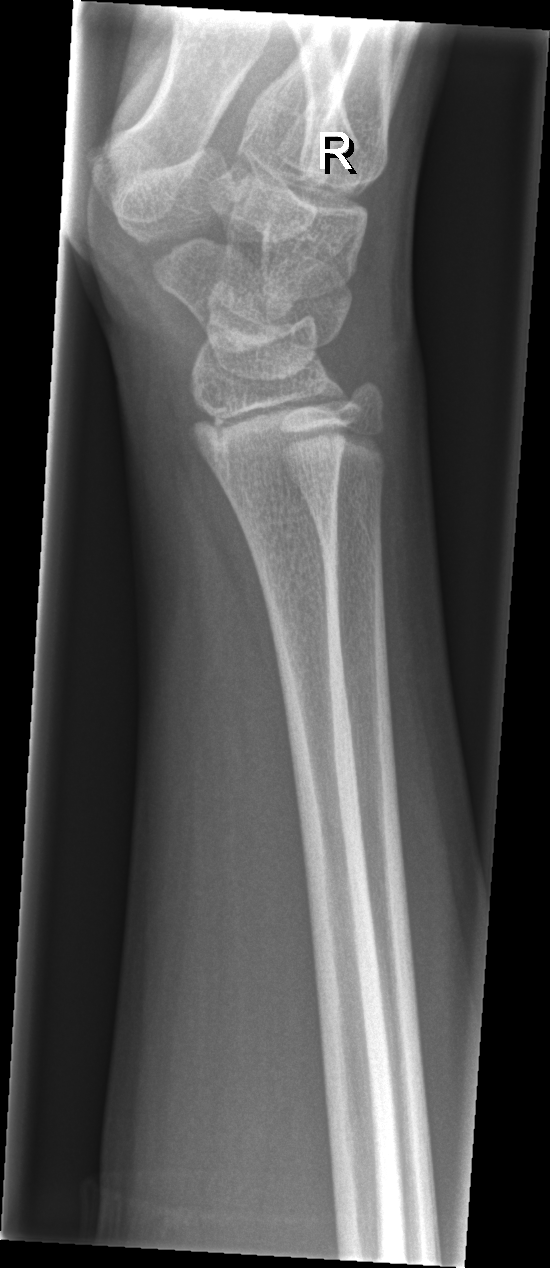
R pediatric wrist radiograph · lateral · detector: Siemens.
Q: Fracture present?
A: Fx: none